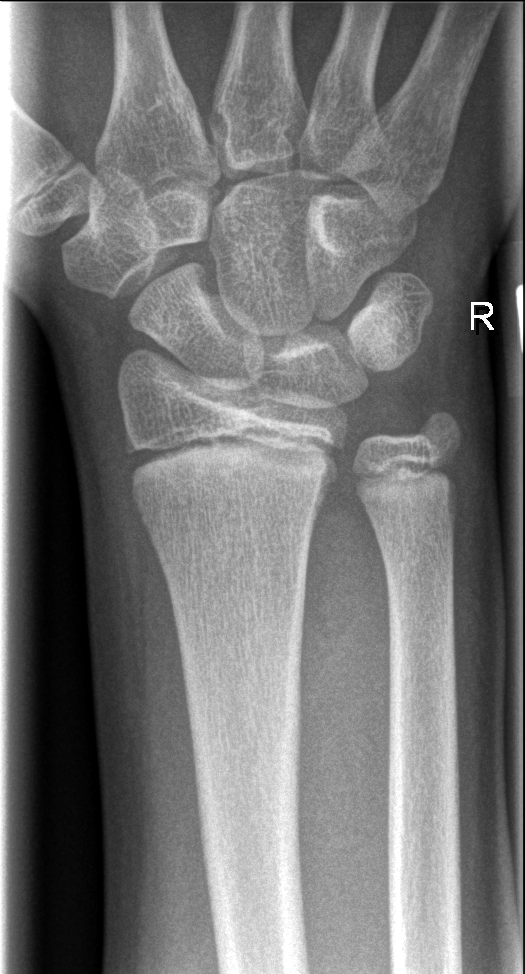 R wrist plain film; PA projection
No fracture bounding box.